PA view, L wrist X-ray, pediatric patient (girl, age 1.3), acquired on Siemens: 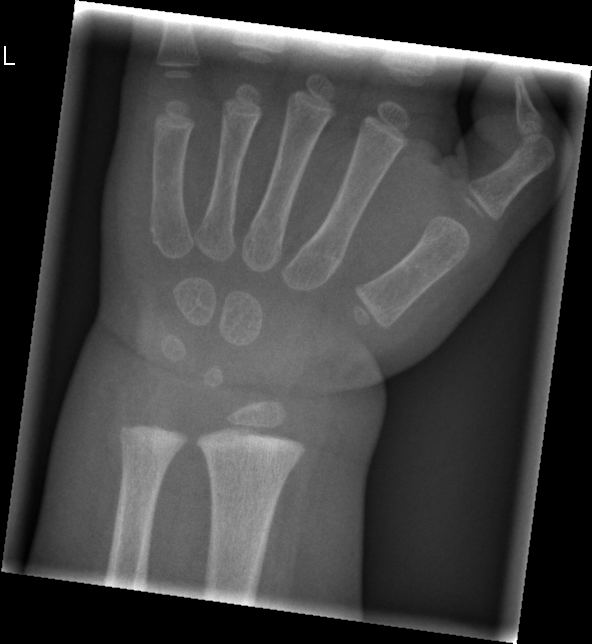 No fracture bounding box.